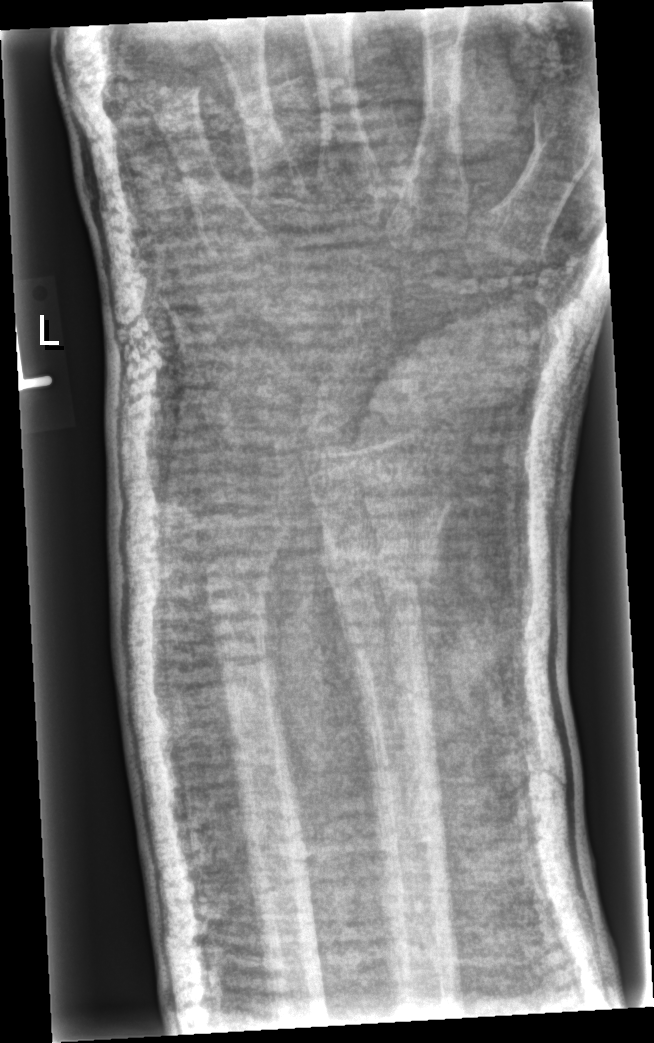
Posteroanterior, left wrist X-ray, in cast, acquired on Siemens
FINDINGS: (pixel coordinates, top-left origin, xyxy) Fracture — [x1=316, y1=516, x2=445, y2=623]. AO/OTA classification: 23-M/3.1.